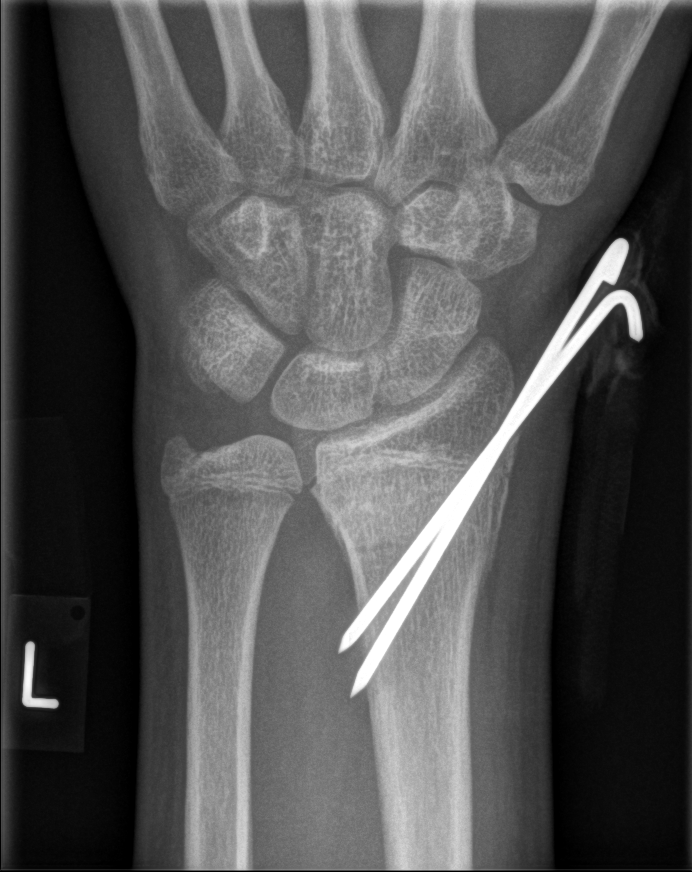 Frontal | Lt wrist X-ray —
• Metallic implant identified at [x1=340, y1=241, x2=645, y2=697].
• Osteopenic.
• Fx identified at [x1=306, y1=449, x2=512, y2=562].